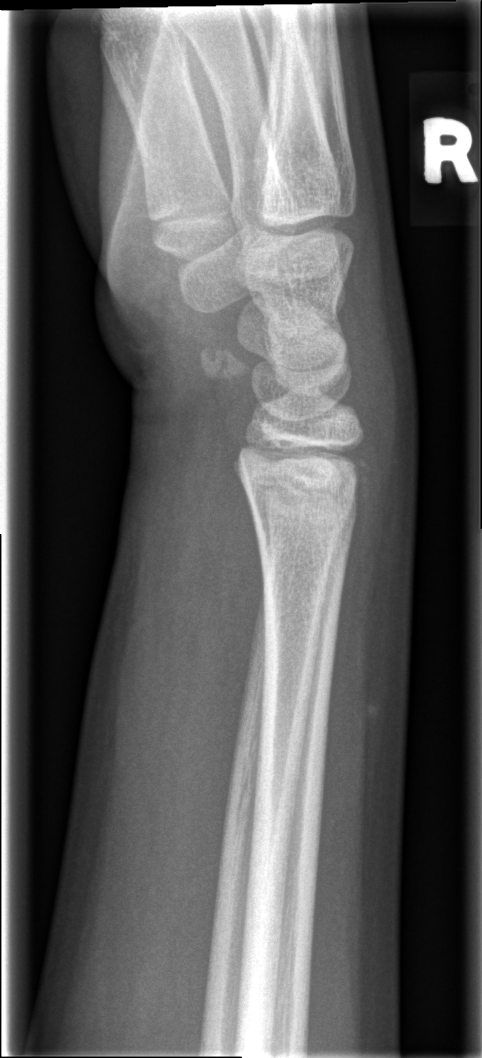
Rt wrist plain film; lat projection; age 12.4 y, male; diagnosis uncertain; image size 482x1058:
Q: Is there a fracture?
A: Fracture identified at bbox(235, 438, 374, 504)
Q: Is the pronator sign positive?
A: Positive pronator fat-pad sign — bbox(214, 455, 266, 738)
Q: What is the AO/OTA classification?
A: AO/OTA classification: 23r-E/2.1